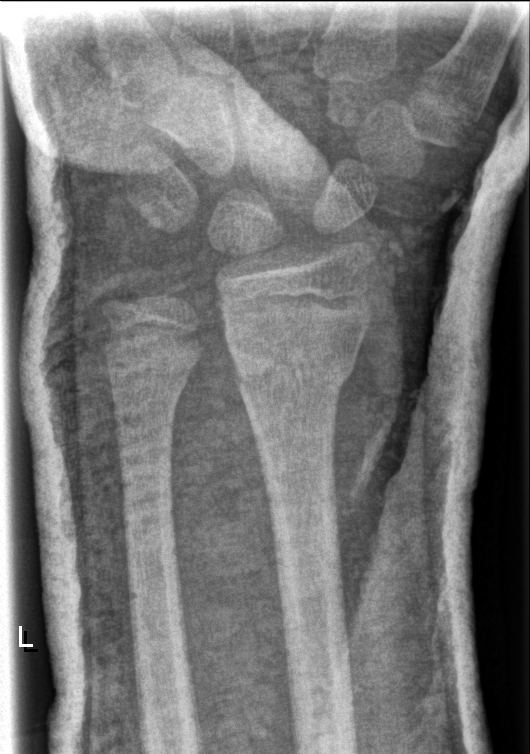

PA; left wrist X-ray; 9.5y M; cast in situ:
* Pixel coordinates, top-left origin, xyxy.
* Two bone fractures at [x1=225, y1=333, x2=360, y2=400], [x1=107, y1=355, x2=196, y2=426].
* AO/OTA classification: 23r-M/3.1; 23u-M/2.1.